R pediatric wrist radiograph; lat; pediatric patient (female, age 11); 88.1 mm image width; image size 612x882.
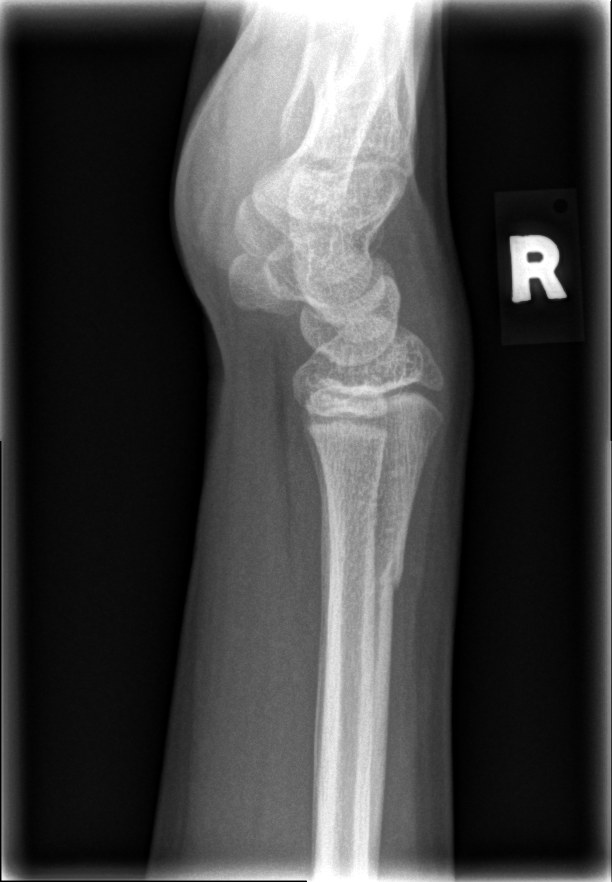

AO/OTA classification: 23r-M/2.1. Fx — [x1=325, y1=545, x2=408, y2=604].